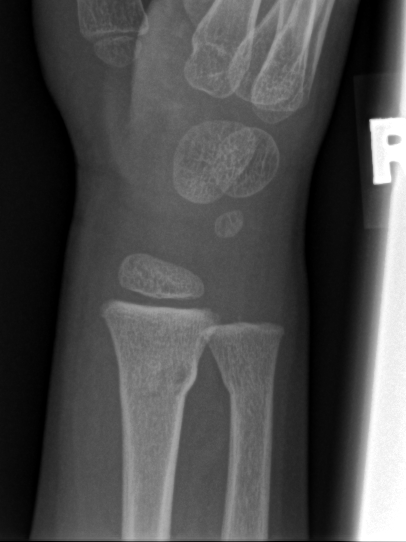
Oblique view, right wrist plain radiograph of the wrist, 5.4y M, index exam, Siemens
(boxes as x1,y1,x2,y2 (top-left / bottom-right, pixel units))
Q: Locate any fractures.
A: Fx — [x1=114, y1=355, x2=201, y2=407], [x1=217, y1=362, x2=278, y2=408]